Left plain radiograph of the wrist · lateral view. 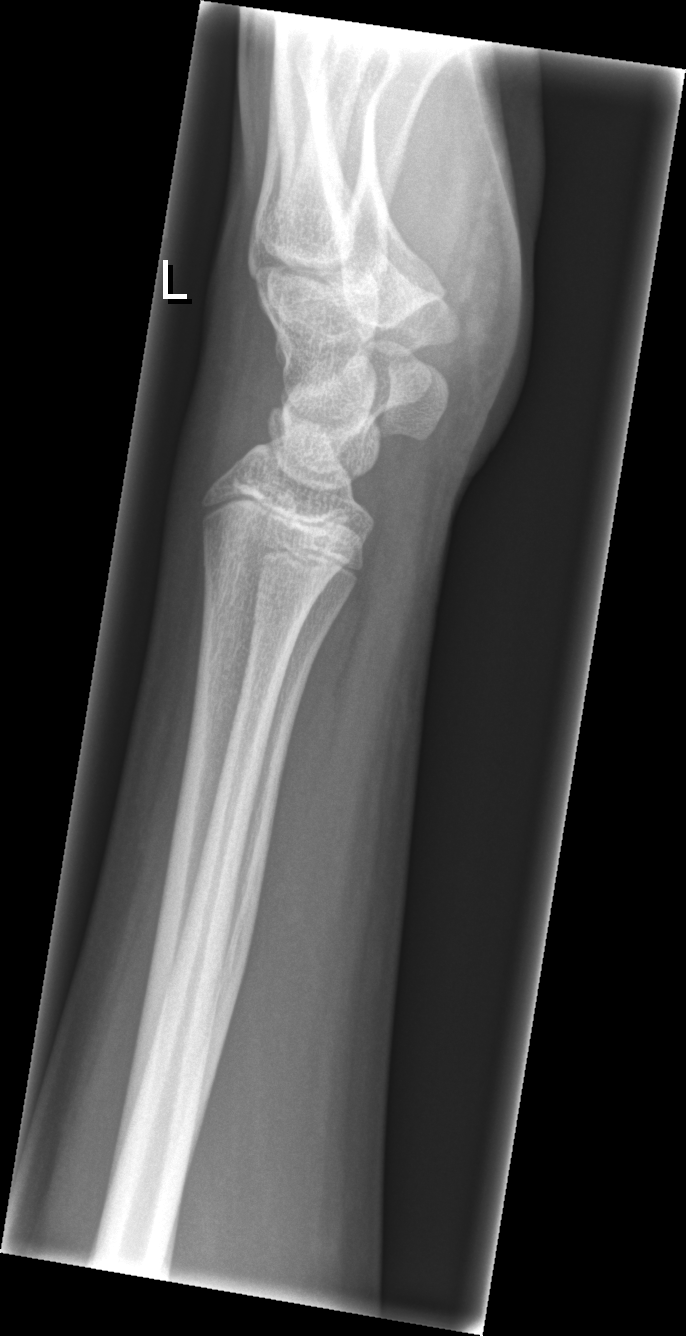 • No fracture annotation.